Lateral | Lt wrist X-ray | male, 10.1 yo | 548 by 986 pixels —
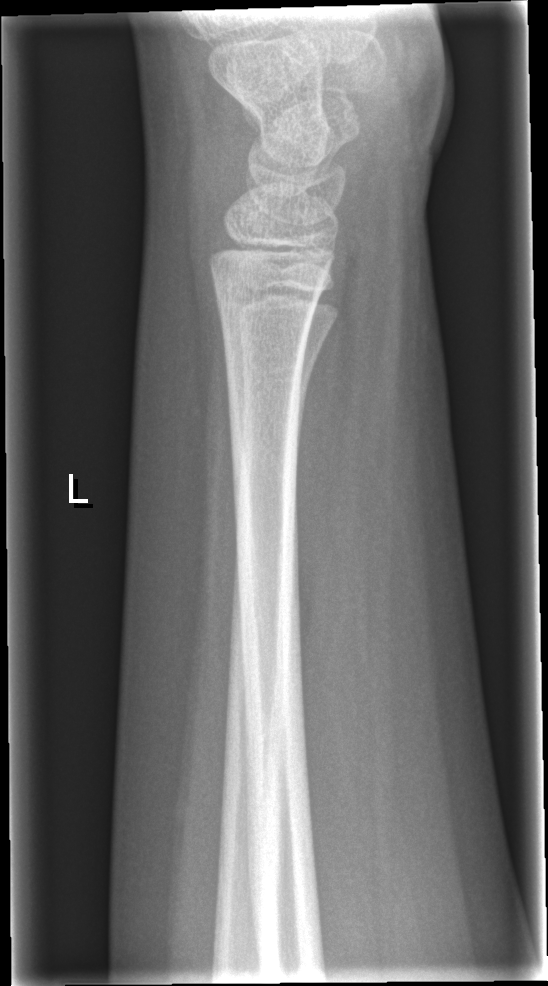
FINDINGS — Fx: none.